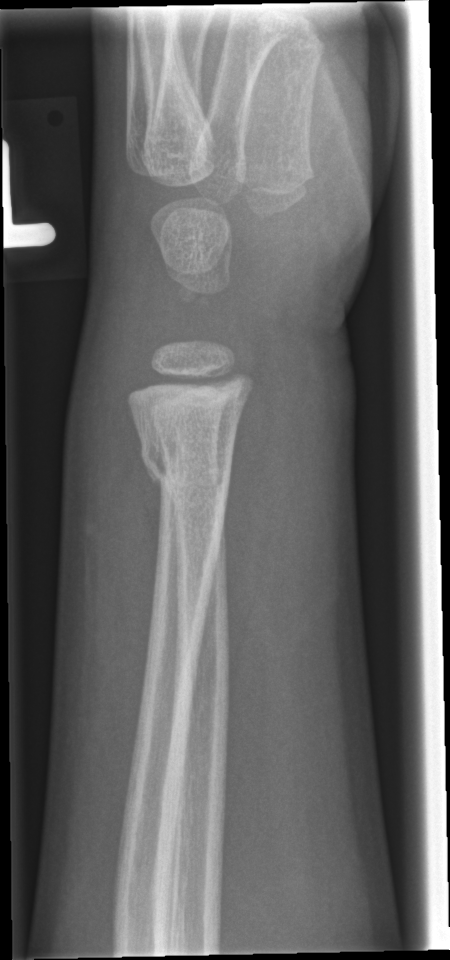
L plain radiograph of the wrist | lat | age 6.8 y, male:
  # boxes as x1,y1,x2,y2 (top-left / bottom-right, pixel units)
  fracture: 1 @ 136,434,232,494
  ao: 23-M/3.1
  softtissue: 61,237,166,667